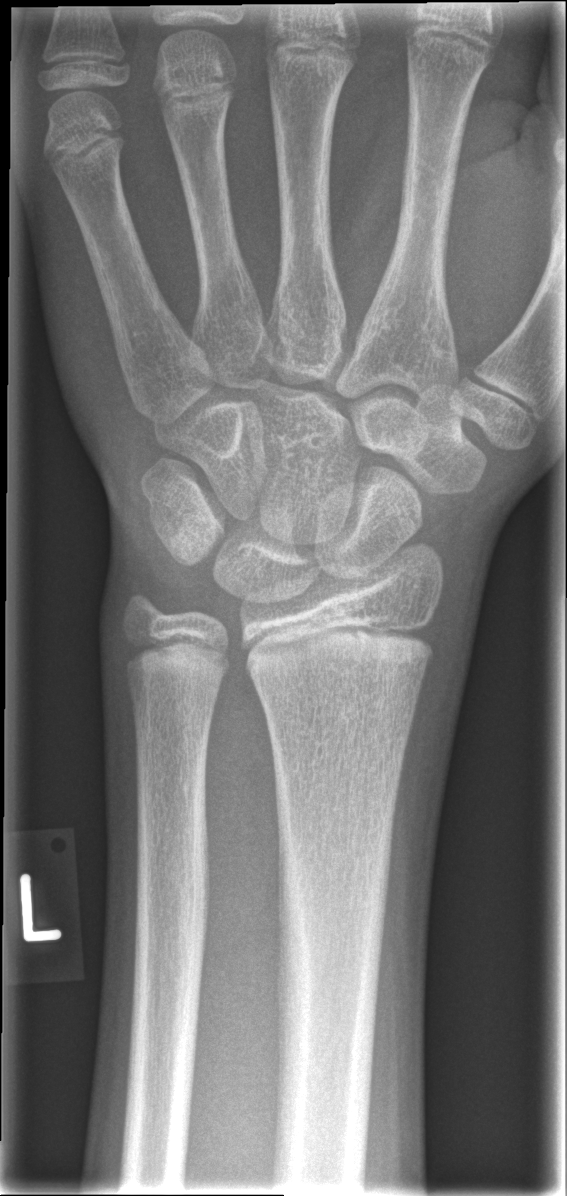

Lt wrist radiograph; PA view; boy, 13.7 yo
No fracture annotation.